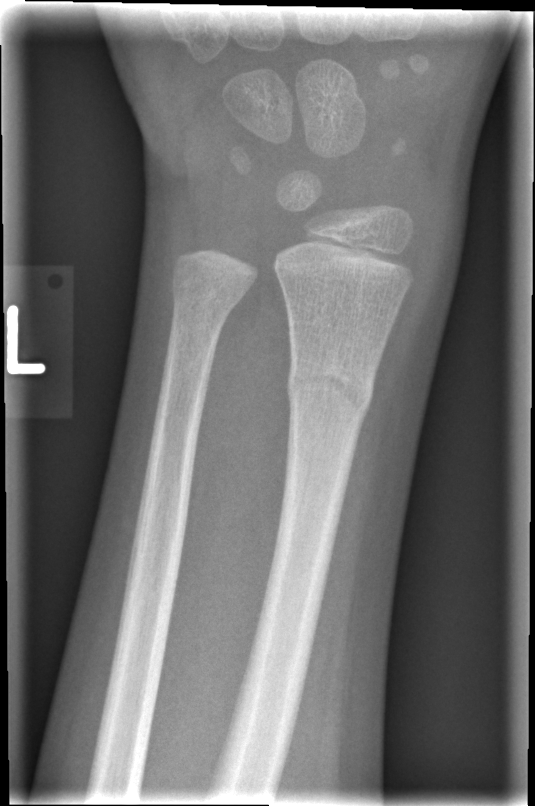
Posteroanterior projection | left wrist XR | age 7.4 y, boy
- Fracture identified at (left=286, top=351, right=378, bottom=420); (left=167, top=265, right=250, bottom=333).